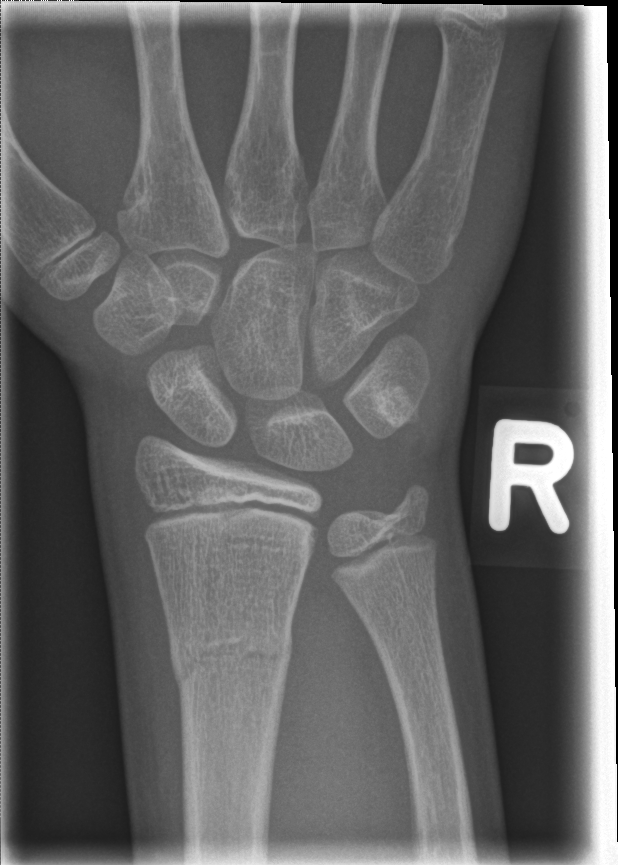 PA/AP view | right wrist pediatric wrist radiograph | age 12.1 y, boy
Fx: <165,613>-<296,693>. Fracture classified AO/OTA 23r-M/3.1.